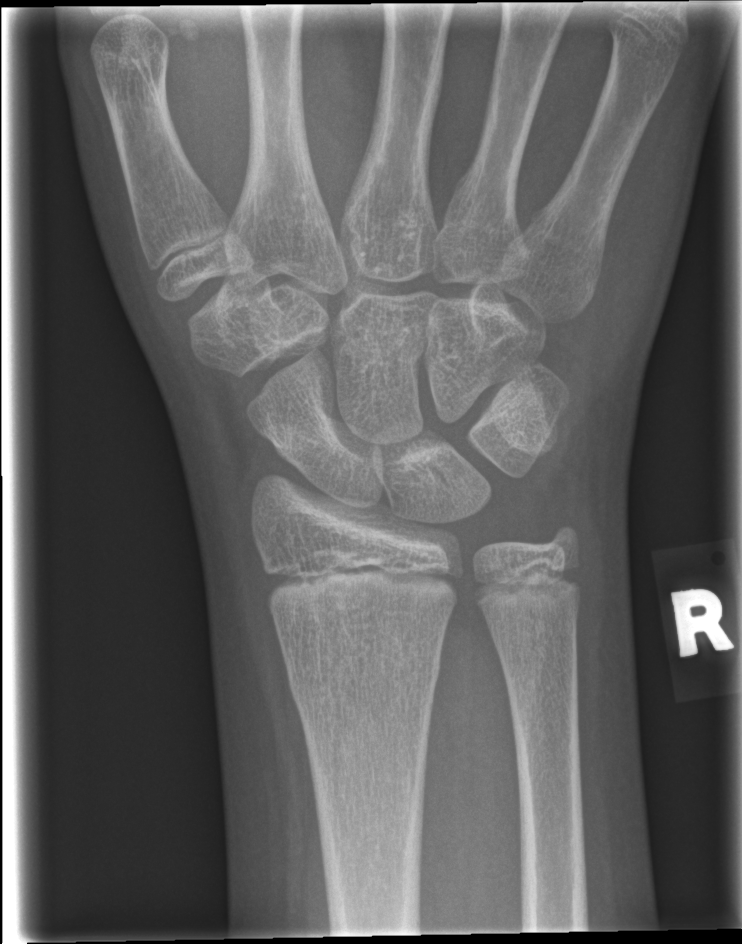
Frontal, R wrist XR, 15.3y M, initial study, acquired on Siemens
{
  "_coords": "coordinates are [x1, y1, x2, y2] in image pixels",
  "fracture": "285 651 444 714"
}